Lt wrist X-ray | lateral | image size 591x1266 —
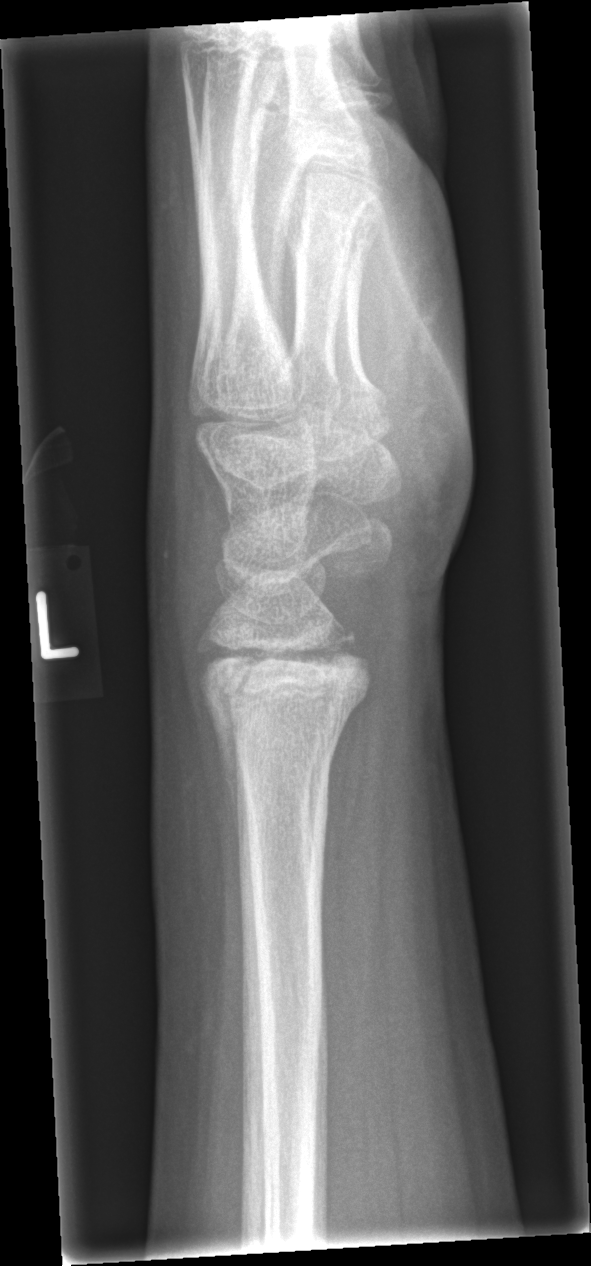

Bone fracture: 203,629,375,777
Periosteal thickening: 198,674,239,839